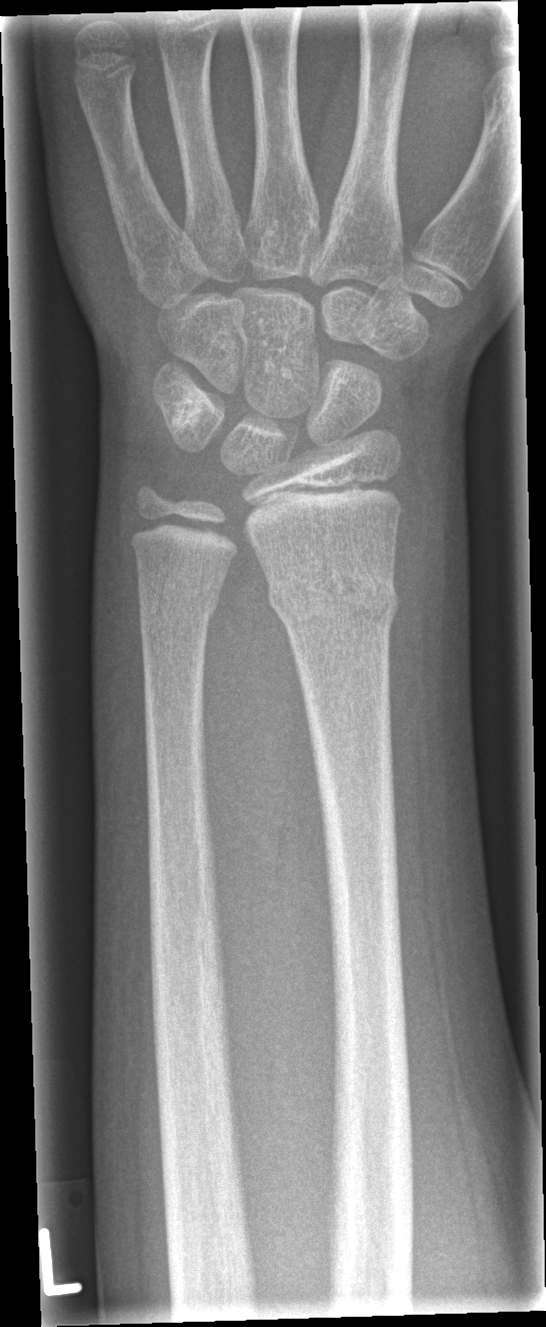

PA/AP projection · left wrist XR · image size 546x1327:
Fracture classified AO/OTA 23-M/2.1.
Bone fractures — (264, 562, 401, 632) (135, 583, 226, 636).